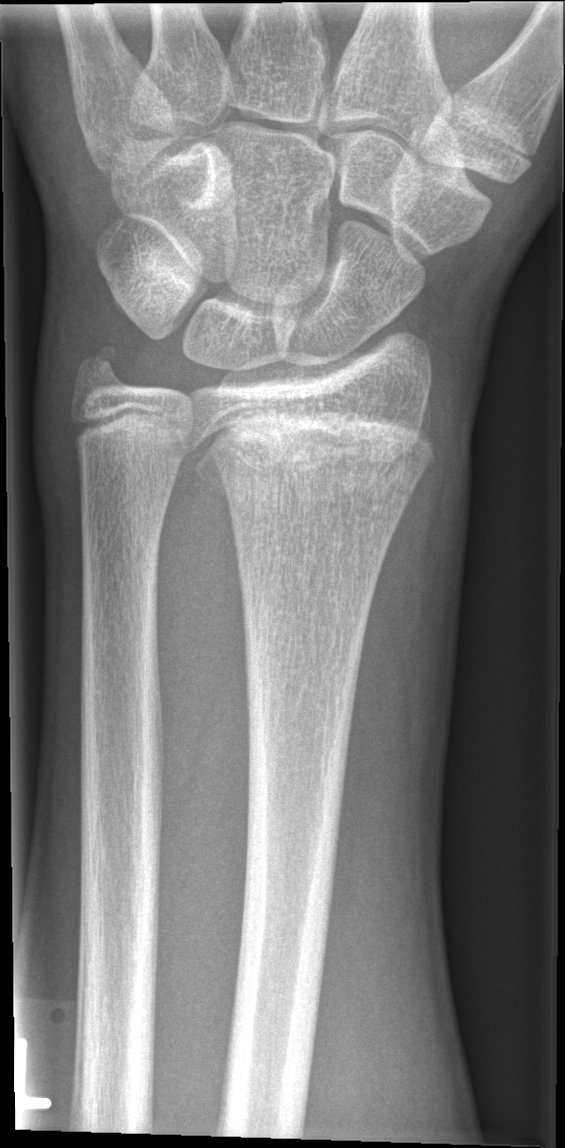 Posteroanterior view | Lt pediatric wrist radiograph | male, 15.3 yo | detector: Siemens | image size 565x1148:
Fracture: (190, 403, 439, 514) (68, 335, 131, 394)
AO/OTA: 23r-E/2.1; 23u-E/7